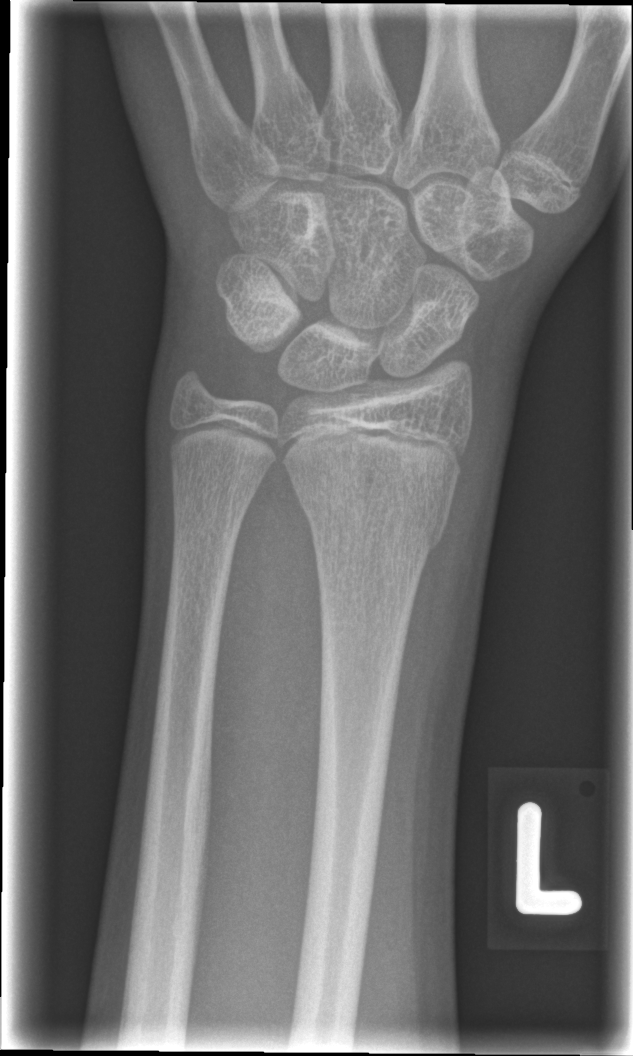

L wrist X-ray; frontal view; pediatric patient (girl, age 14.4); index exam; 633 by 1056 pixels.
{
  "fracture": "(left=280, top=434, right=467, bottom=555) (left=165, top=355, right=221, bottom=413)"
}